Lat view; Rt wrist plain film; female, 10.2 yo; image 54.1 mm wide: 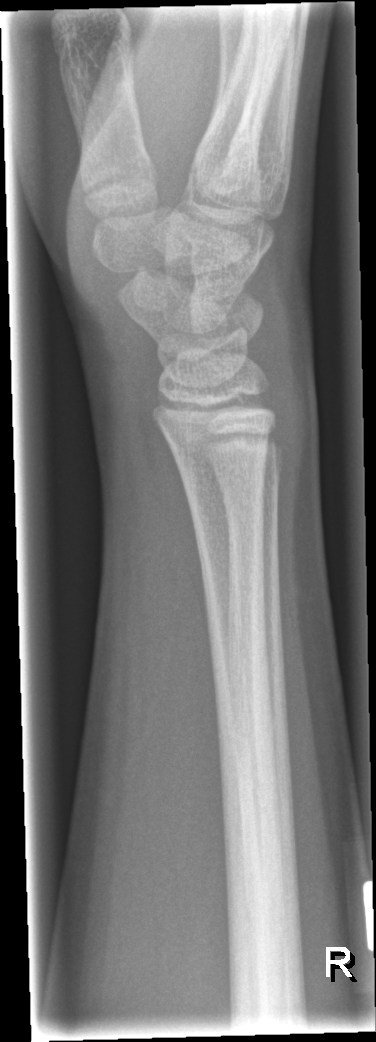

fracture: none labeled